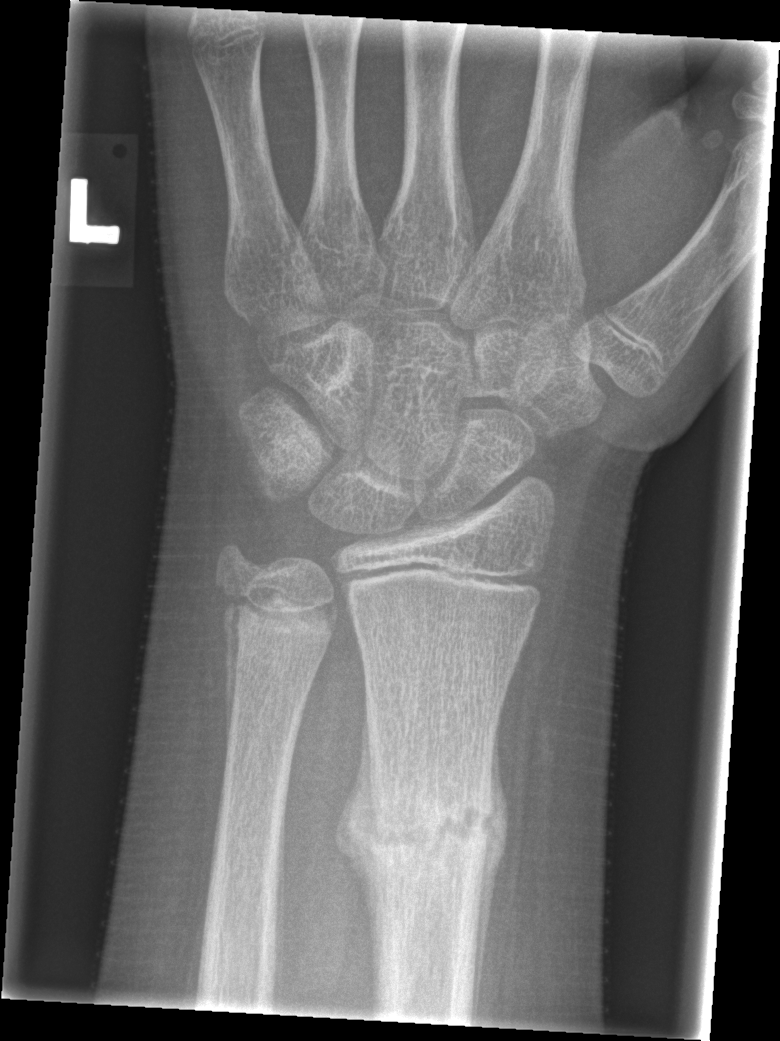 Lt wrist X-ray, AP, age 13 y, male, subsequent exam, Siemens, image size 780x1041 —
Coordinates are [x1, y1, x2, y2] in image pixels.
Periosteal new bone: [471, 717, 512, 1024] [332, 702, 374, 931] [223, 603, 241, 772].
Two Fx at [334, 750, 514, 913], [213, 572, 341, 652].